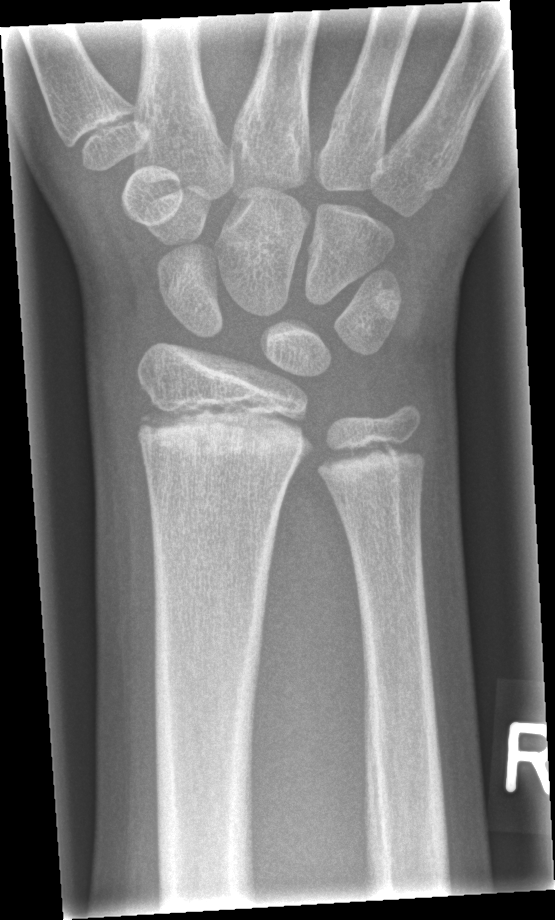 Frontal view · R wrist X-ray · male, 11 yo · presentation radiograph · findings marked uncertain by the reading radiologist · acquired on Siemens · image 79.9 mm wide.
Bone fracture identified at 132,398,313,465. AO code 23-E/1.